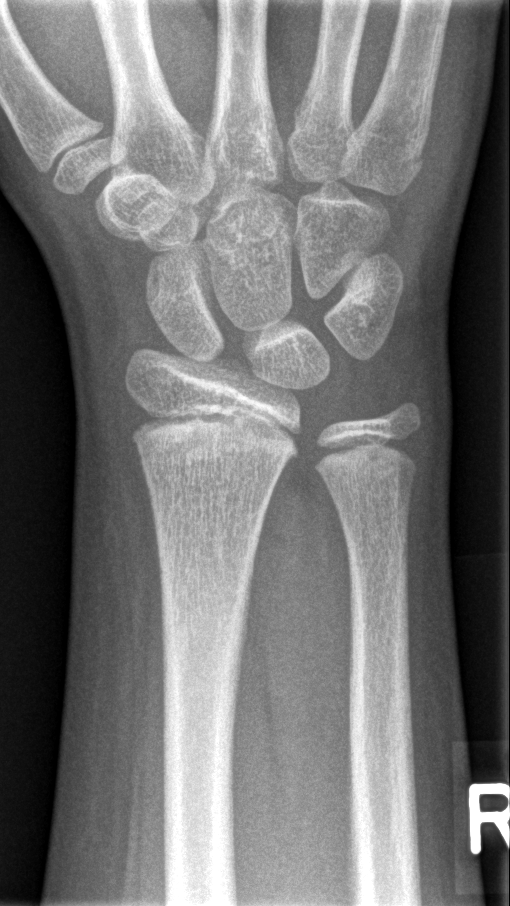
Posteroanterior view; Rt pediatric wrist radiograph; age 11.1 y, female; image width 73.4 mm:
• No Fx annotated.